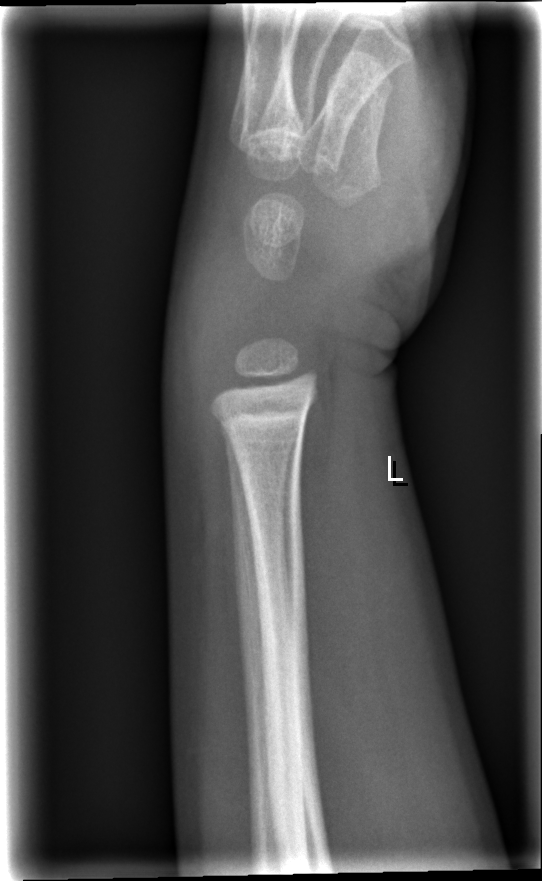
Lt wrist X-ray | lat view —
One bone fracture at bbox(203, 388, 310, 445).
Soft tissue abnormality identified at bbox(161, 192, 250, 469).